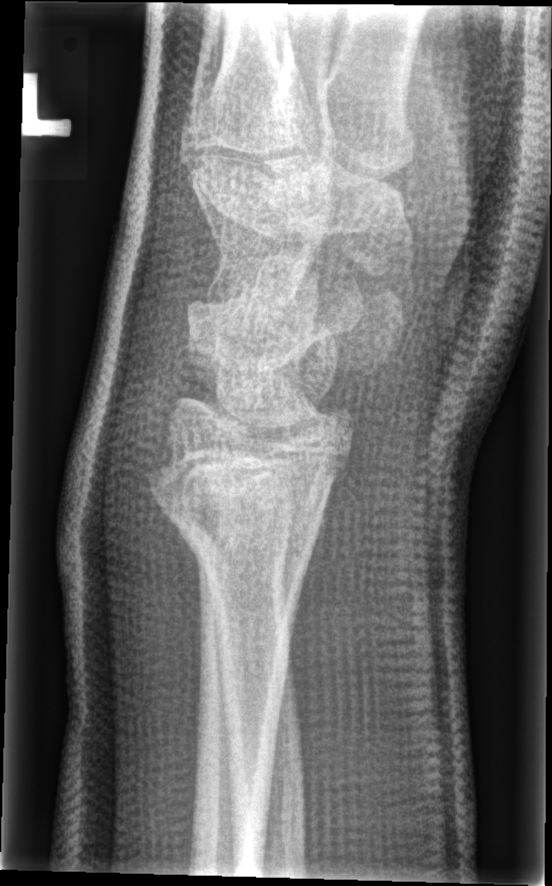
L plain radiograph of the wrist | lateral | 15.3y M.
• Fracture: (left=136, top=419, right=358, bottom=611).